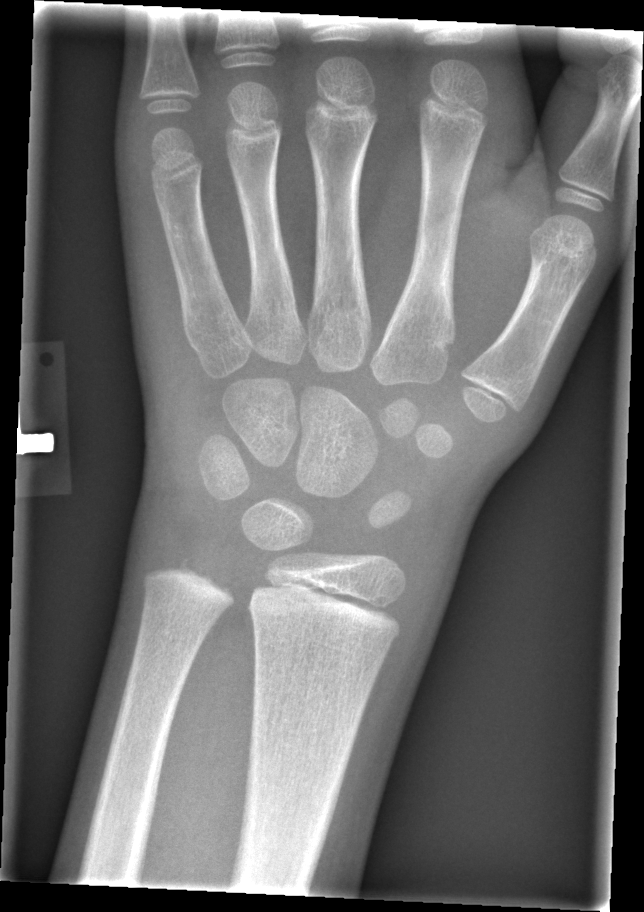
PA view, left wrist pediatric wrist radiograph, image 92.7 mm wide, 644 by 912 pixels —
Q: Any fracture seen?
A: No fracture annotation